AP projection; Rt wrist X-ray; acquired on Siemens; 559 by 974 pixels —
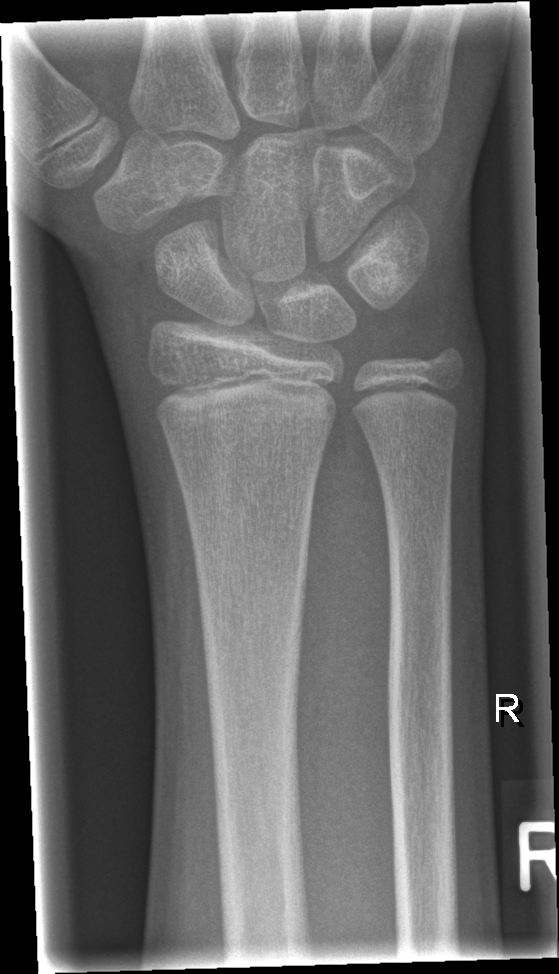

bone fracture = none labeled